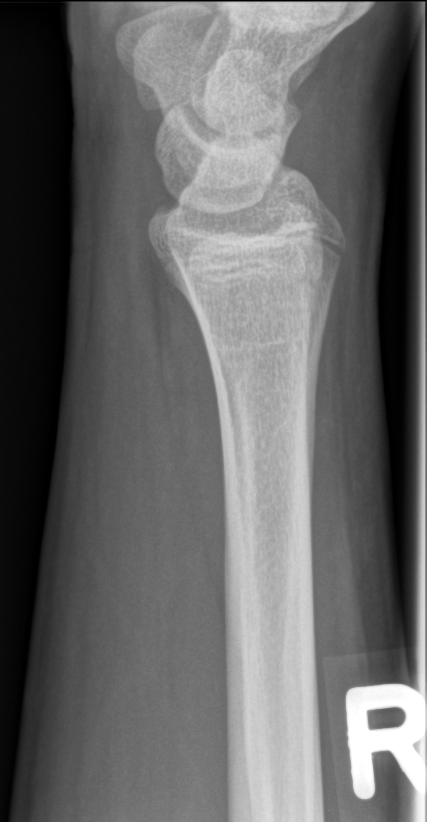
Lat · Rt wrist radiograph · male, 14.1 yo · Siemens.
fracture: none labeled